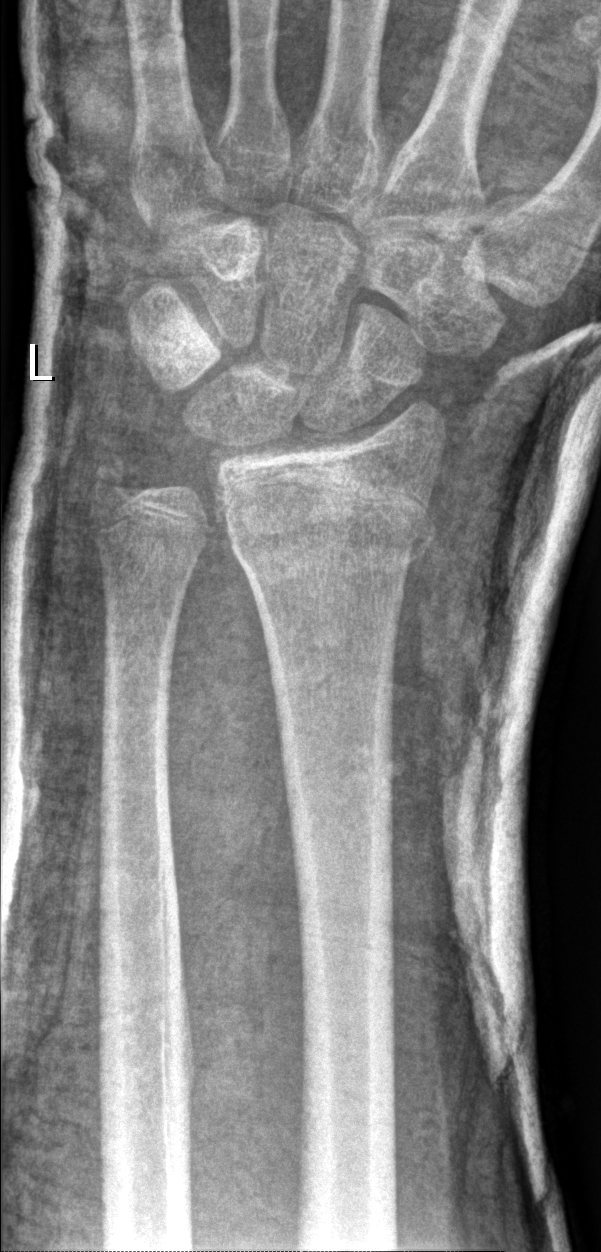 L wrist XR, posteroanterior projection, 16.7y M, cast in situ, image size 601x1252 —
(pixel coordinates, top-left origin, xyxy)
Bone fracture = 2 @ [x1=214, y1=494, x2=439, y2=582]; [x1=88, y1=450, x2=142, y2=510]